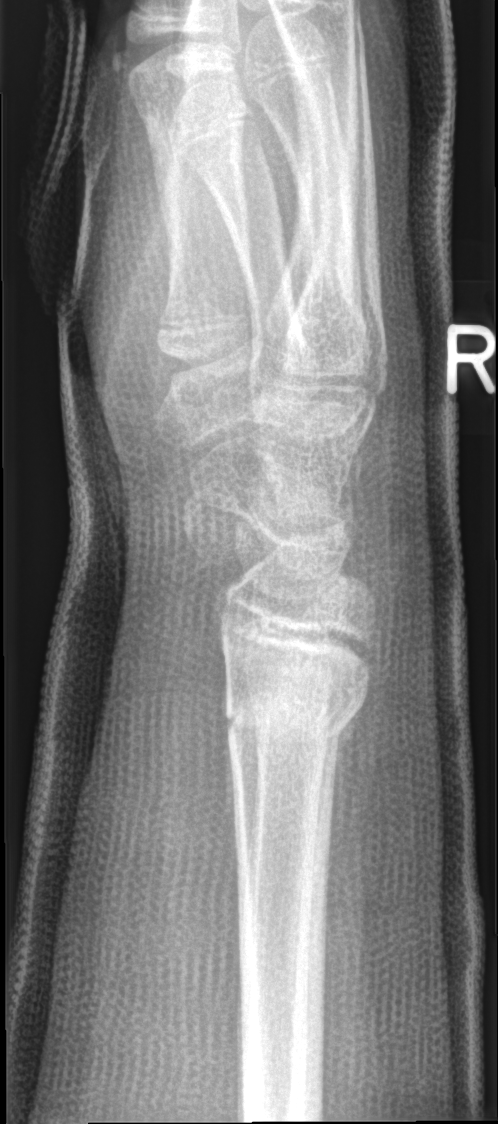
Rt wrist radiograph · lat · 12.5y F.
* Boxes as x1,y1,x2,y2 (top-left / bottom-right, pixel units).
* Fx identified at (left=219, top=647, right=374, bottom=753).
* Fracture classified AO/OTA 23r-M/3.1.
* Two periosteal reaction at (left=326, top=701, right=364, bottom=876), (left=221, top=668, right=238, bottom=862).